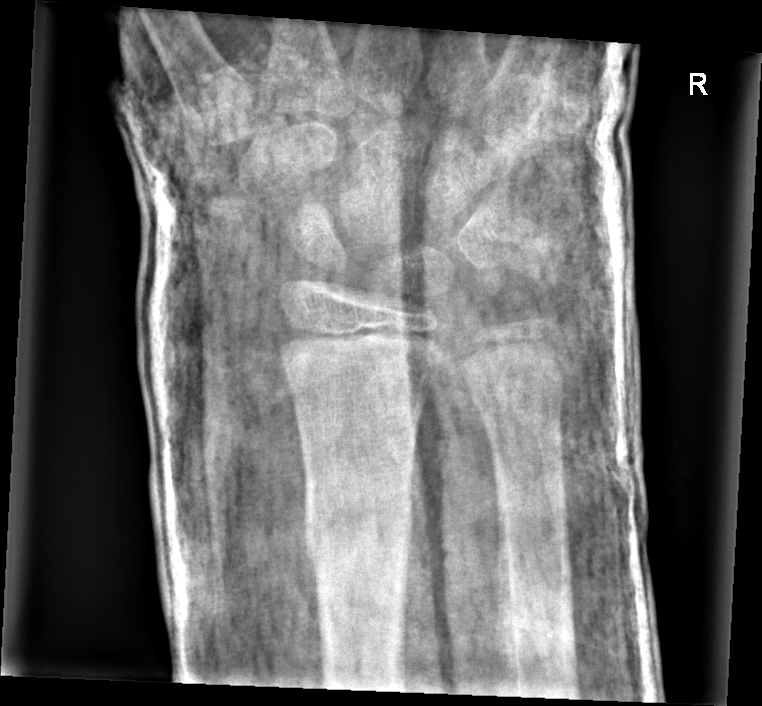

R plain radiograph of the wrist · PA/AP projection · 762 by 706 pixels:
• Two bone fractures at 297 471 418 567
  463 361 567 422.
• Fracture classified AO/OTA 23r-M/3.1; 23u-M/2.1.